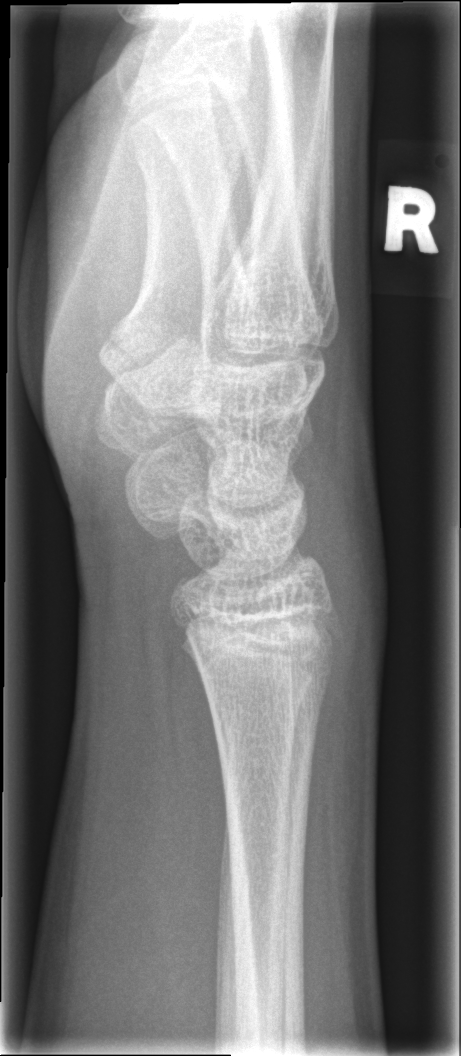
R wrist plain film, lateral projection, 14.2-year-old male, index exam, 461 by 1056 pixels
Fracture: none labeled